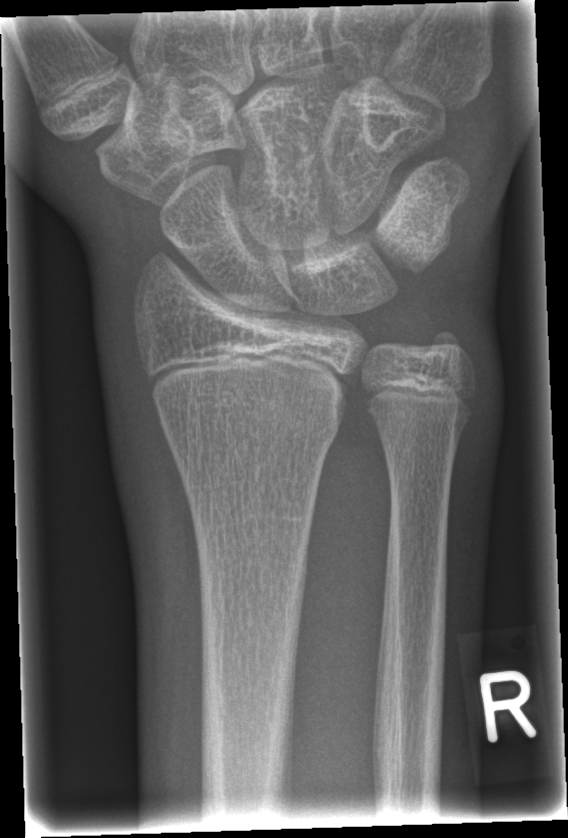

Right wrist radiograph, posteroanterior, pediatric patient (boy, age 14.8), detector: Siemens, image 81.8 mm wide:
- AO code 23r-M/2.1.
- Fx present but not clearly seen in this view.